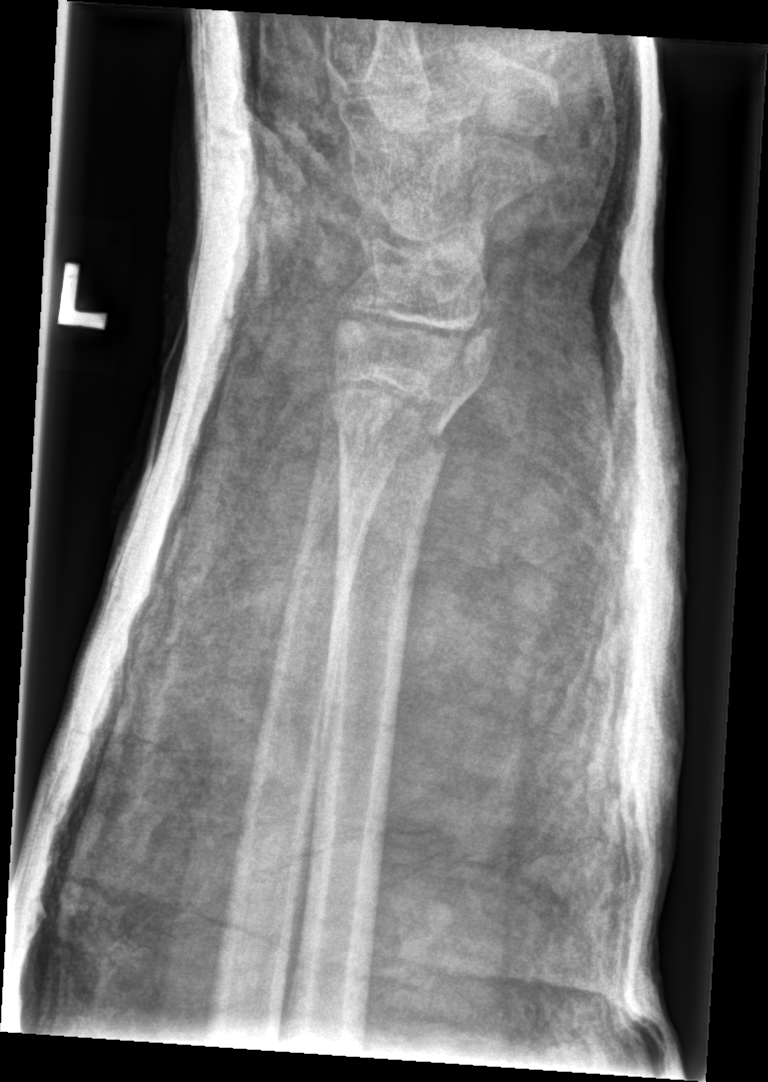

Lat view, Lt plain radiograph of the wrist, follow-up, cast in situ, image width 110.6 mm.
FINDINGS — AO code 23r-M/3.1; 23u-E/7. One bone fracture at [319, 352, 494, 482].